Rt pediatric wrist radiograph; lat; age 13 y, boy.

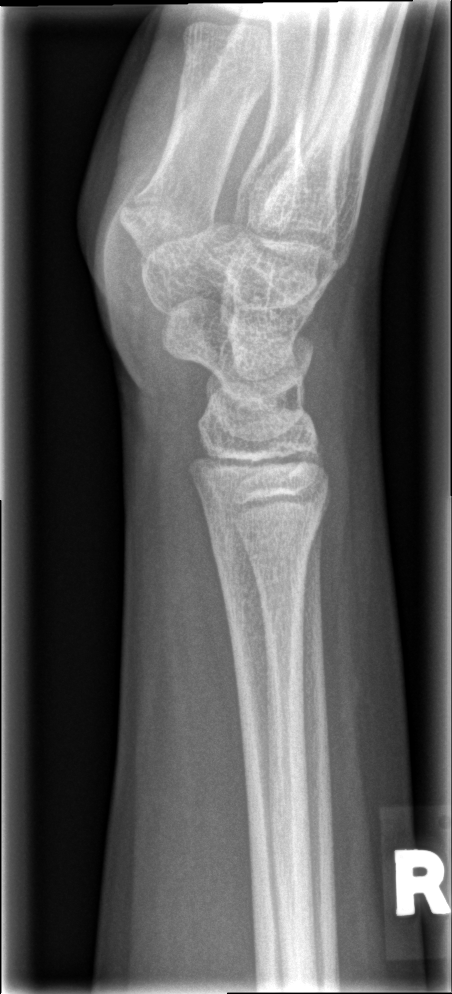
(boxes as x1,y1,x2,y2 (top-left / bottom-right, pixel units))
AO classification = 23r-M/2.1
bone fracture = 1 @ (209, 505, 324, 583)